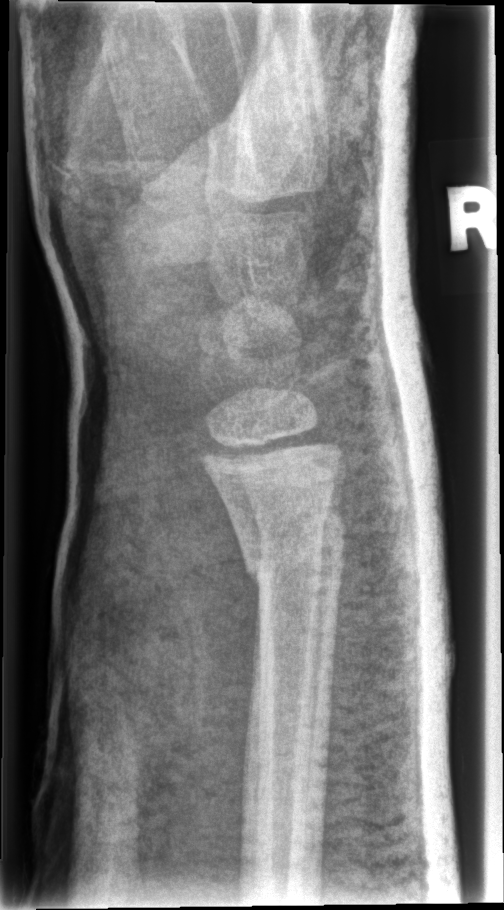
Lat, R pediatric wrist radiograph, subsequent exam, imaged through cast
Fracture identified at [239, 518, 351, 606]. AO code 23r-M/3.1.